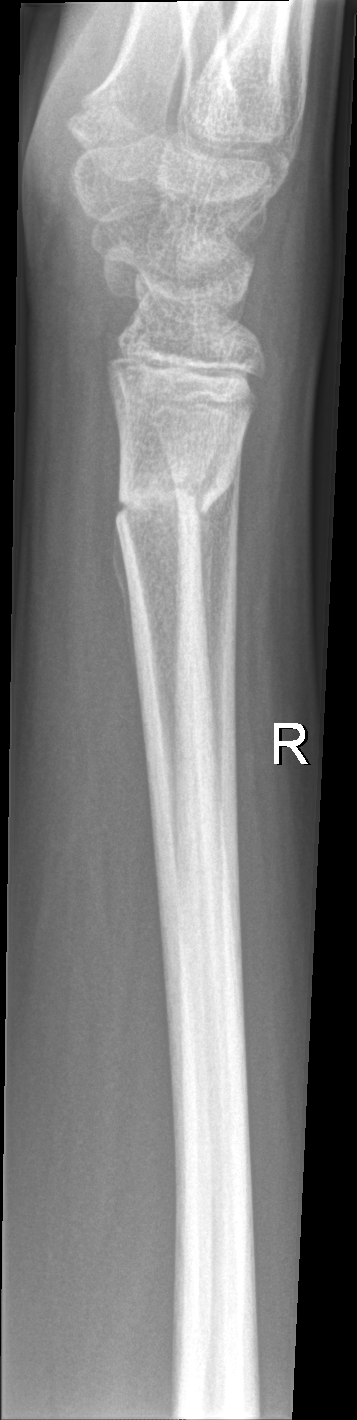
Lat · right wrist X-ray · 12y M · 357x1420.
* Pixel coordinates, top-left origin, xyxy.
* Osteopenic.
* Fx identified at <114,455>-<240,533>.
* Periosteal thickening: <109,514>-<142,704>.